Lat view; R wrist plain film; index exam; acquired on Siemens.

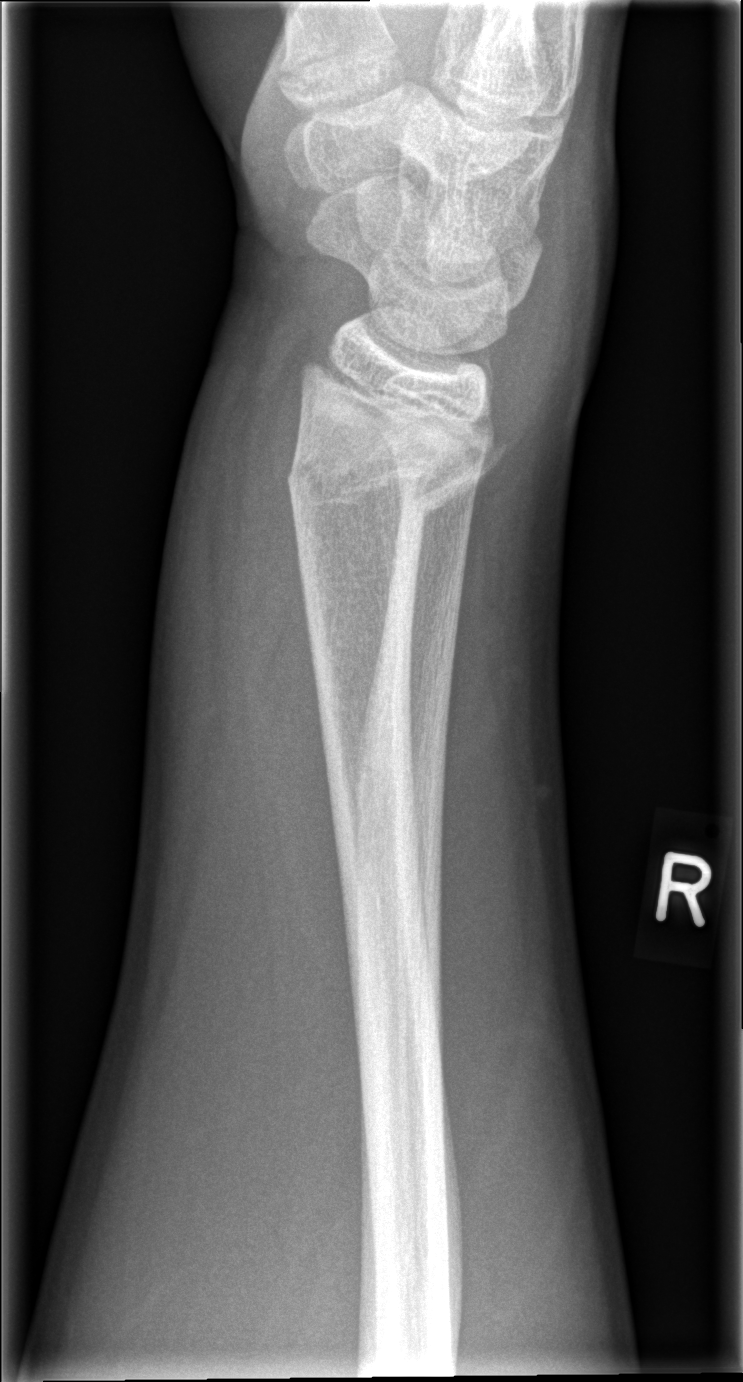
Findings: AO code 23r-M/3.1; 23u-E/7. Fracture: [284, 419, 514, 530].